Right pediatric wrist radiograph · posteroanterior · follow-up · imaged through cast · image 128.7 mm wide:
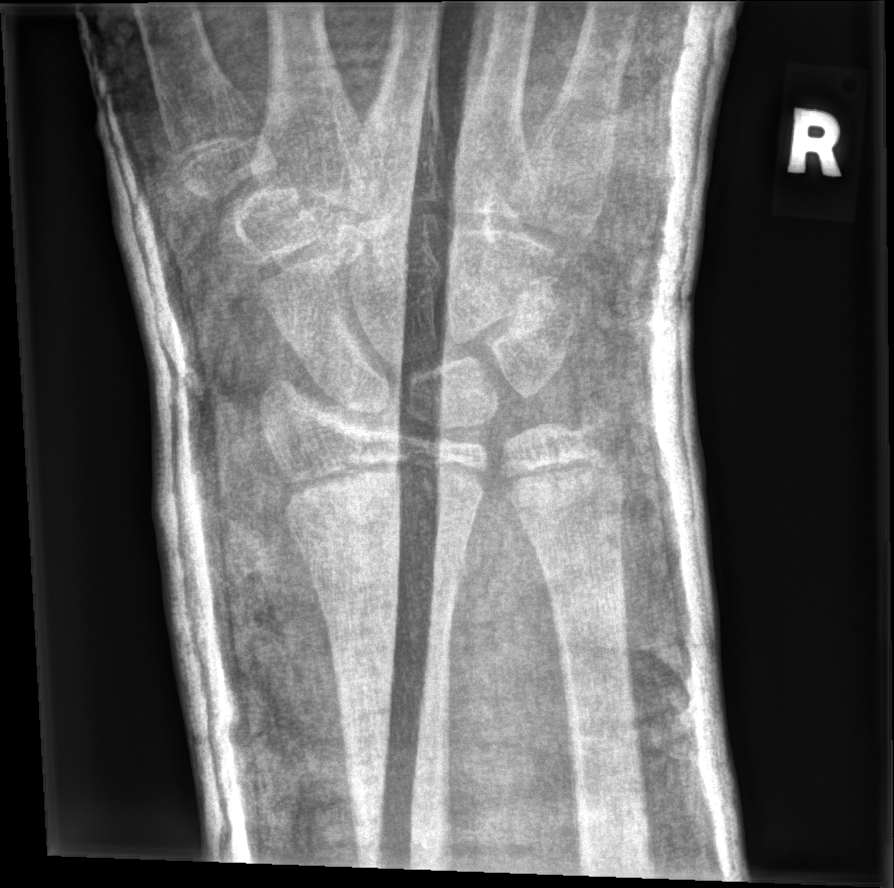
FINDINGS — (pixel coordinates, top-left origin, xyxy) One Fx at [284, 485, 478, 602]. AO code 23r-M/3.1.